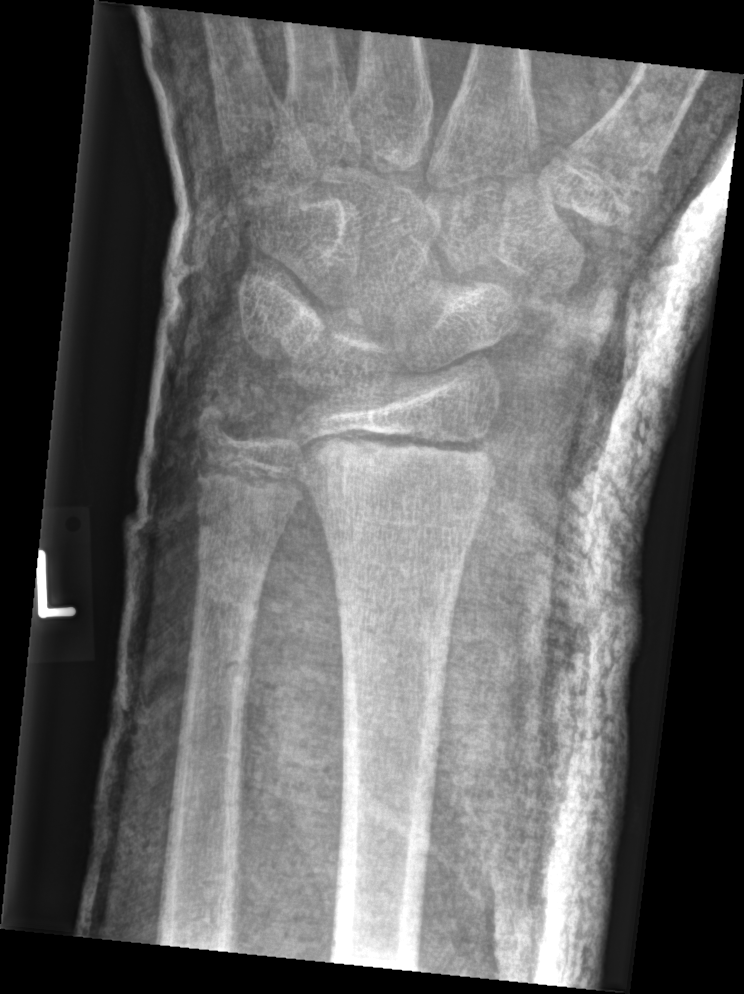 L wrist plain film · PA projection · age 11.2 y, boy · cast in situ
Findings: Fracture: (186, 398, 245, 456).